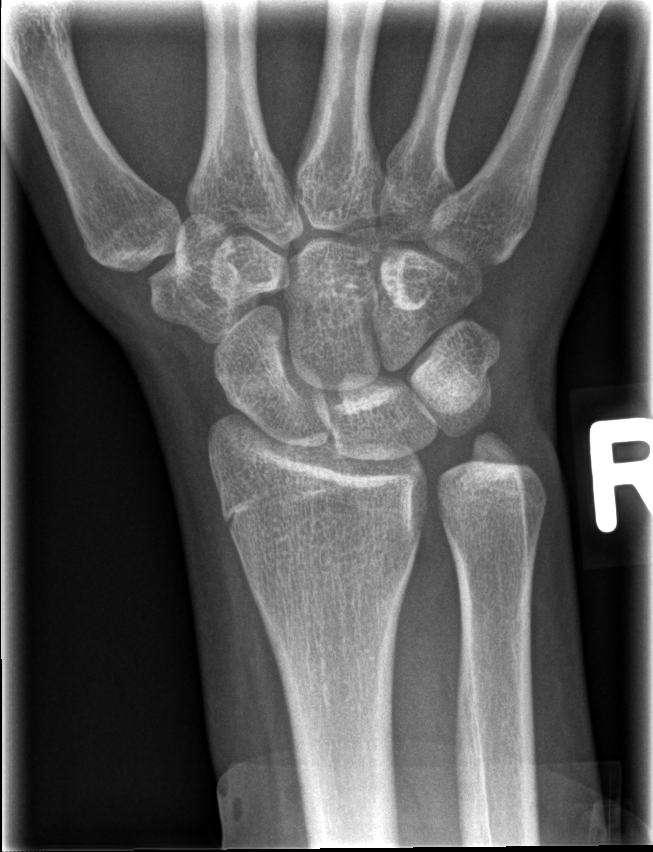
R wrist X-ray | AP projection | pediatric patient (female, age 17):
FINDINGS: No fracture bounding box.